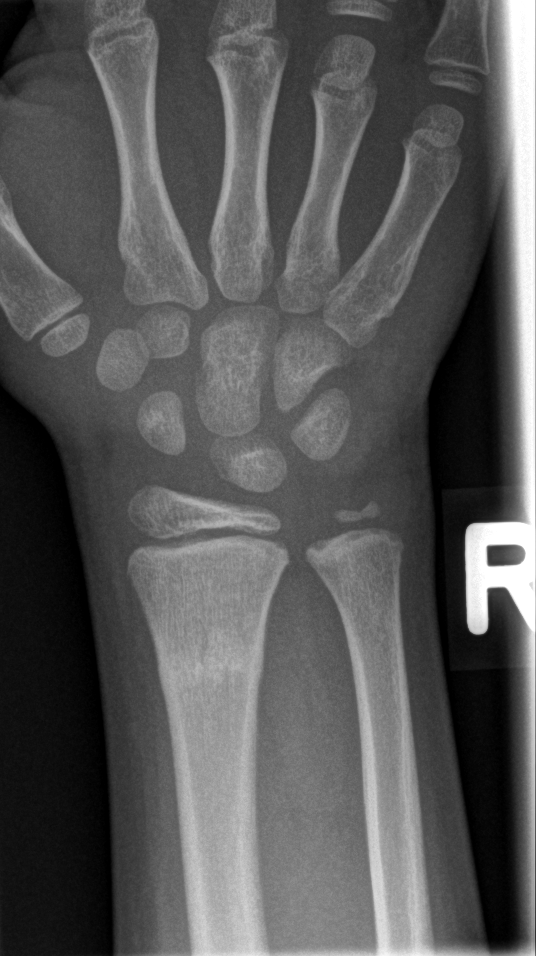

Right wrist plain radiograph of the wrist; posteroanterior projection; male, 9.9 yo.
bone fracture = 153 639 269 698
AO classification = 23r-M/2.1